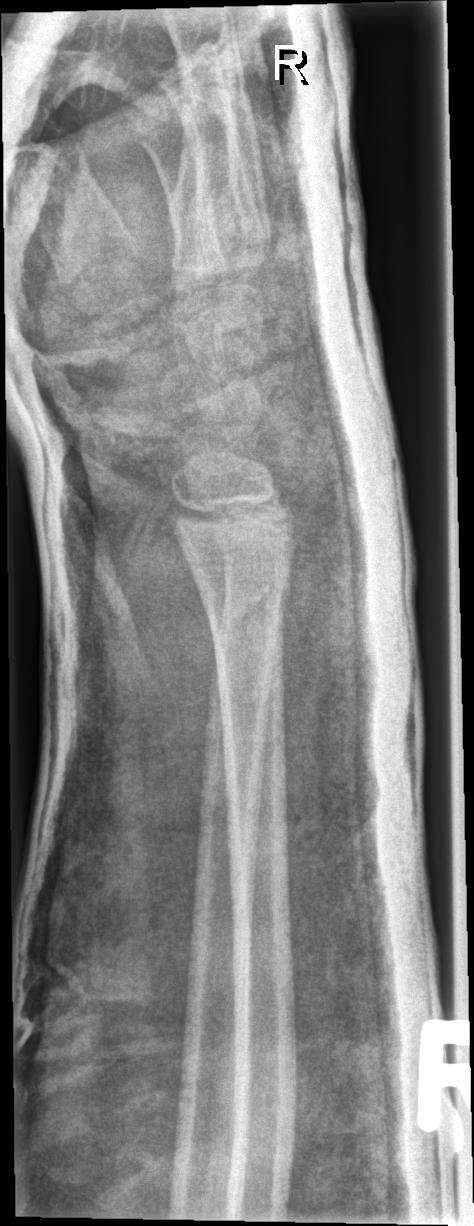

Lat projection · R wrist X-ray · cast present · image width 68.3 mm.
Q: Locate any fractures.
A: Fx — [x1=202, y1=576, x2=297, y2=642]